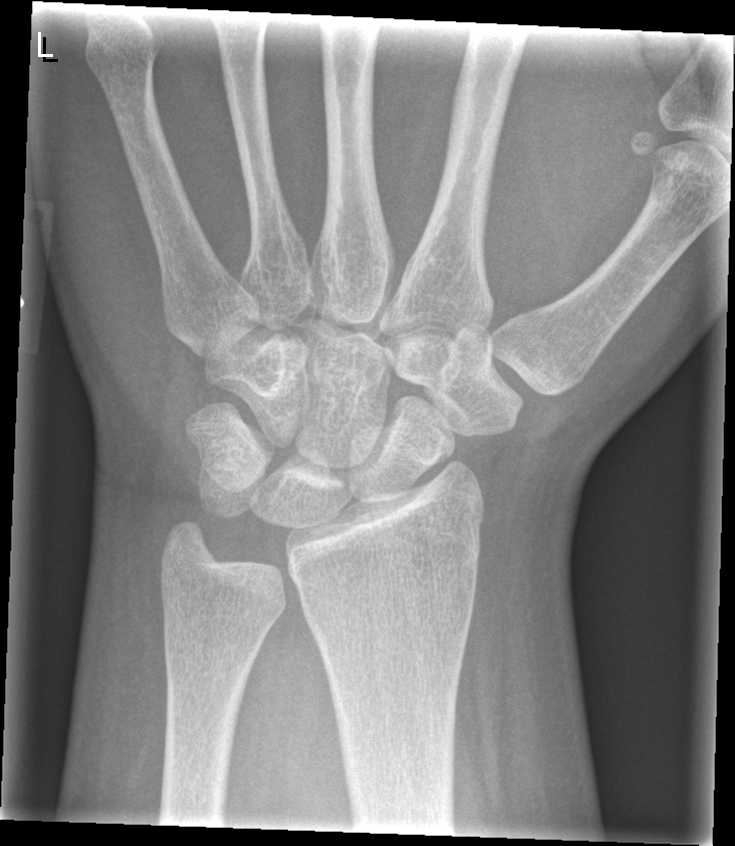
Left pediatric wrist radiograph, PA projection, pediatric patient (girl, age 16.7), Siemens, 735 x 846 px —
Fracture: none labeled